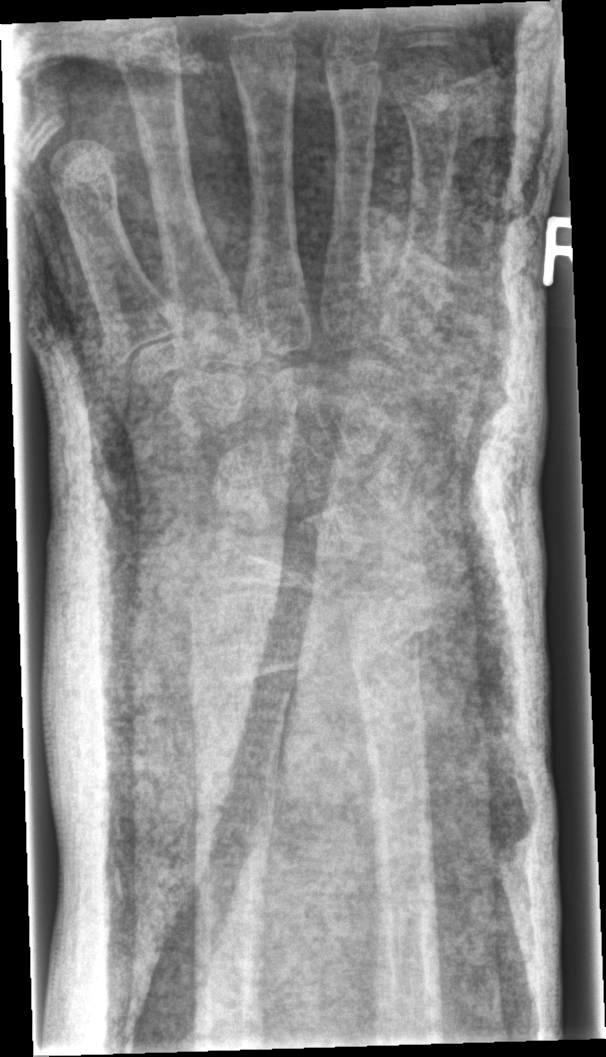 Rt wrist XR, posteroanterior, female, 7.4 yo —
- Fracture: [x1=180, y1=638, x2=303, y2=737], [x1=342, y1=622, x2=428, y2=708].